Lt wrist plain film, PA, image size 425x566 —

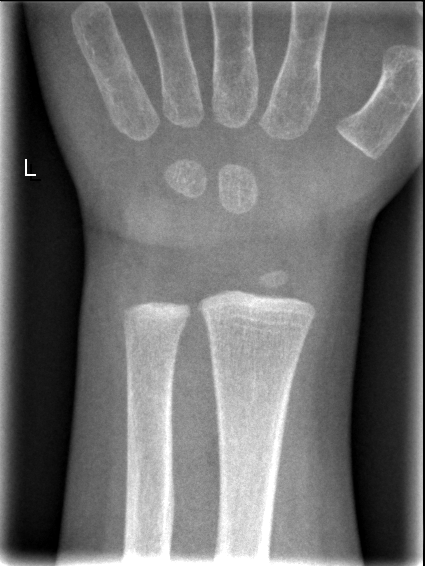

Fx = none labeled